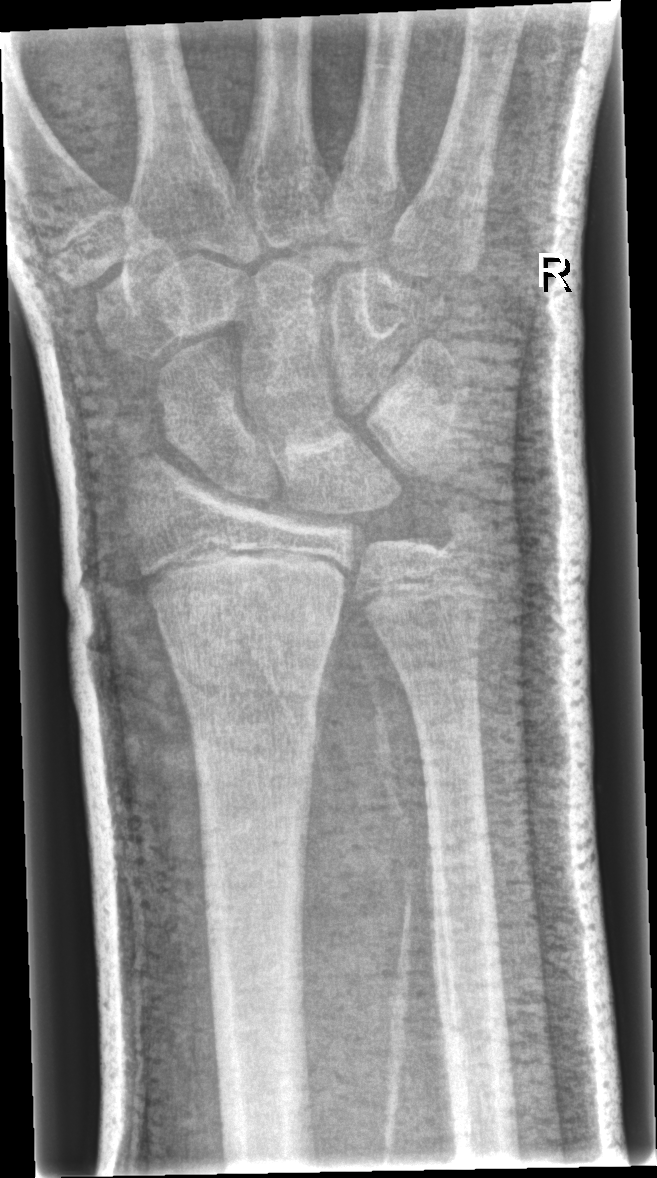
Right pediatric wrist radiograph, PA, pediatric patient (boy, age 12.7), subsequent exam, cast in situ.
Fx — (left=147, top=580, right=347, bottom=648); (left=436, top=503, right=495, bottom=570).